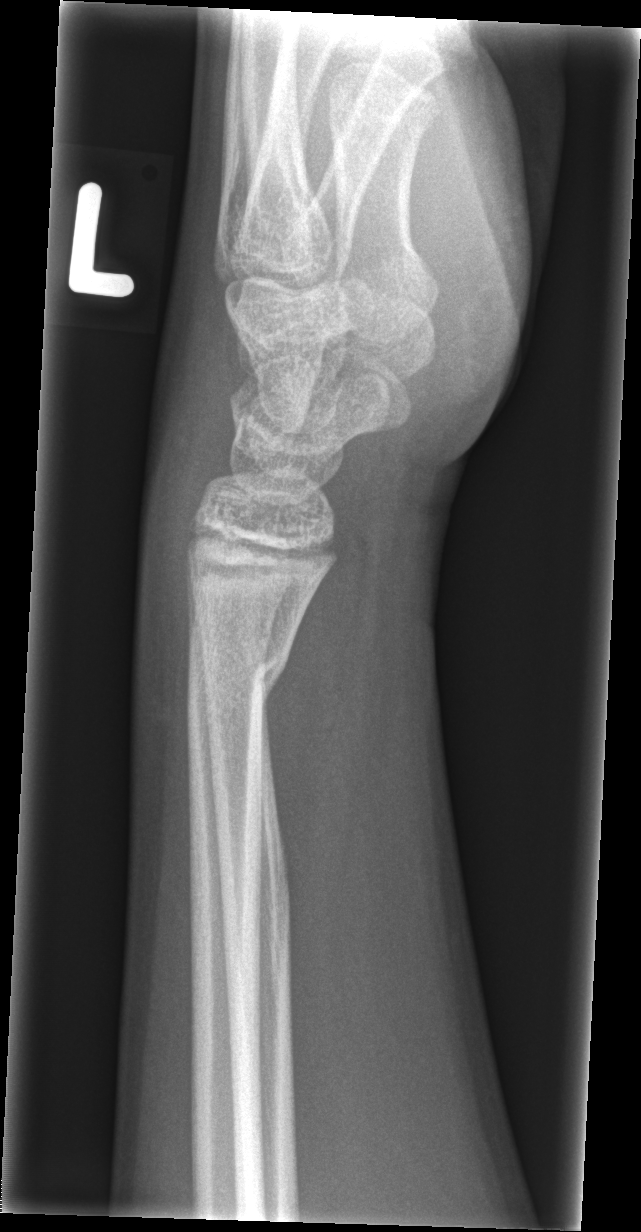
Lat | L wrist radiograph —
{
  "_coords": "pixel coordinates, top-left origin, xyxy",
  "fracture": "bbox(186, 641, 304, 732)",
  "ao": "23r-M/2.1"
}